Lateral view, L wrist radiograph. 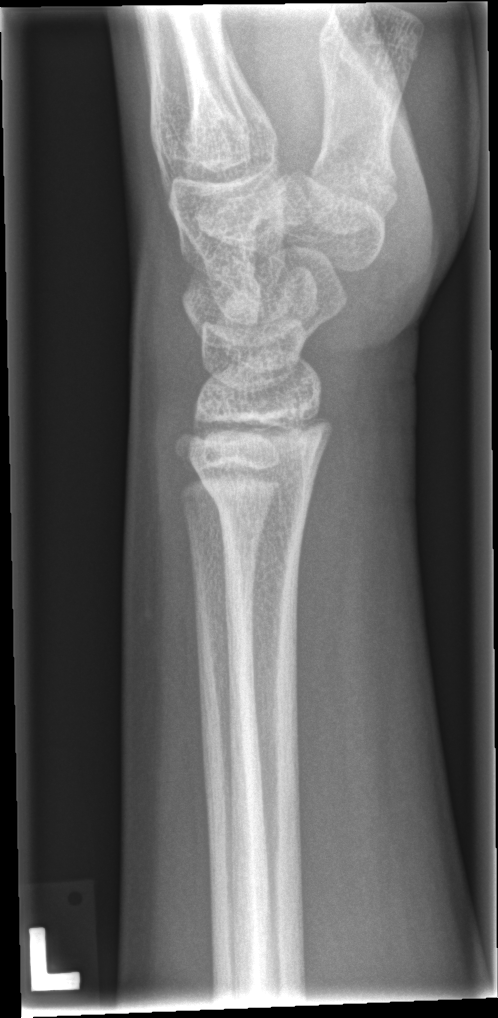

Pixel coordinates, top-left origin, xyxy. Fracture: bbox(196, 466, 315, 535). Fracture classified AO/OTA 23r-M/2.1.